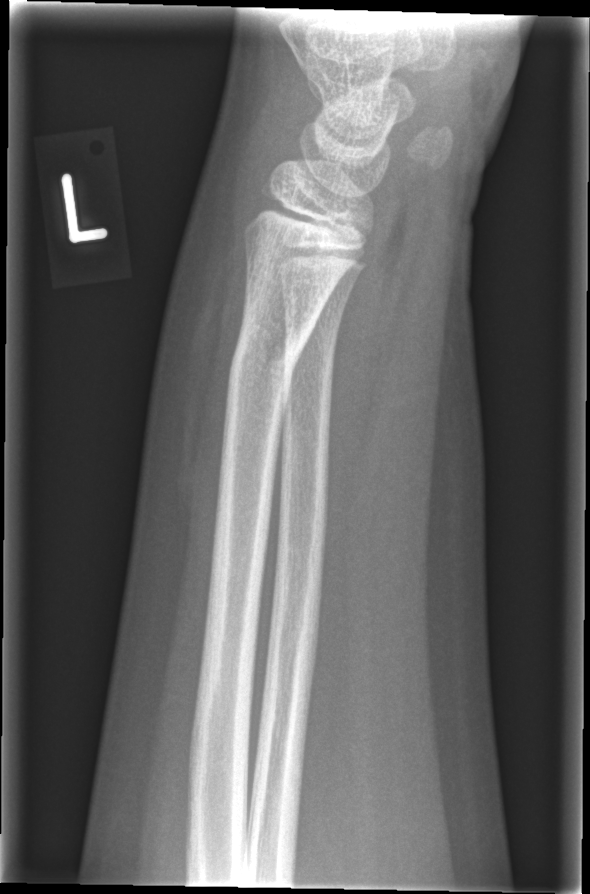 L wrist X-ray, lateral view —
FINDINGS: One Fx at <220,320>-<310,406>.